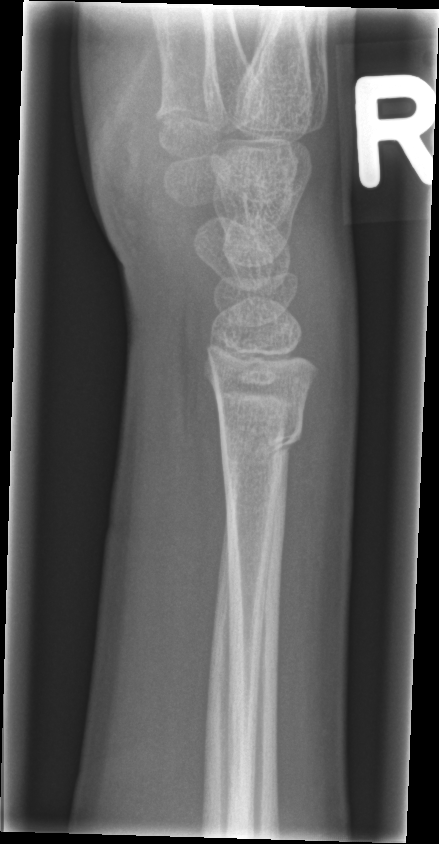 Lat projection; right wrist XR
* Coordinates are [x1, y1, x2, y2] in image pixels.
* Fx: (218, 411, 306, 471).